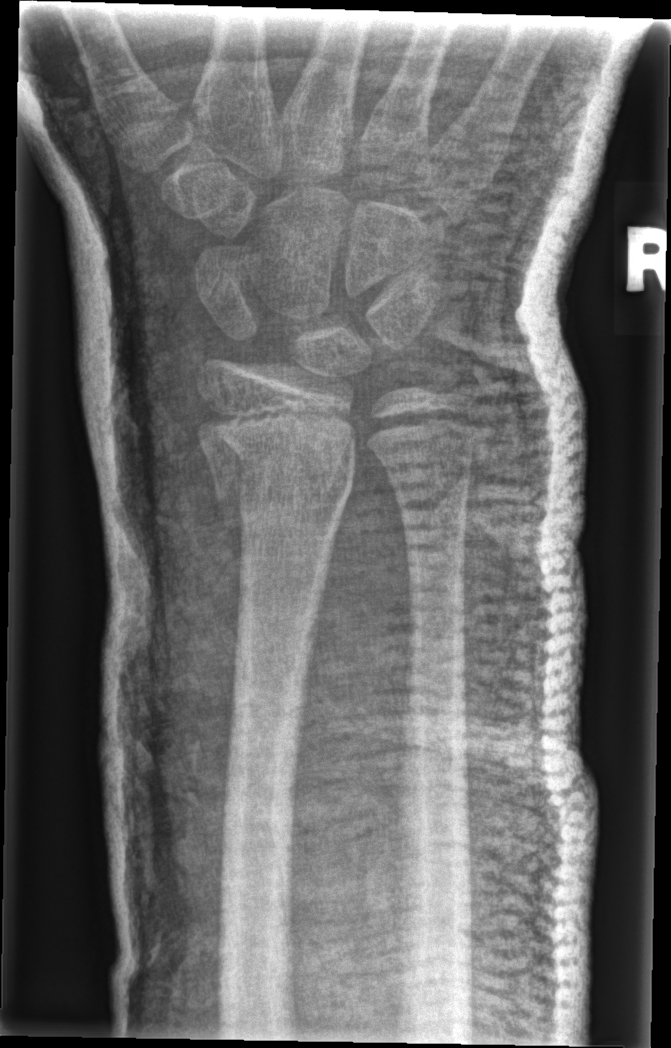 PA view | right wrist pediatric wrist radiograph.
Fx: 1 @ <197,405>-<361,534>
AO/OTA: 23r-M/3.1